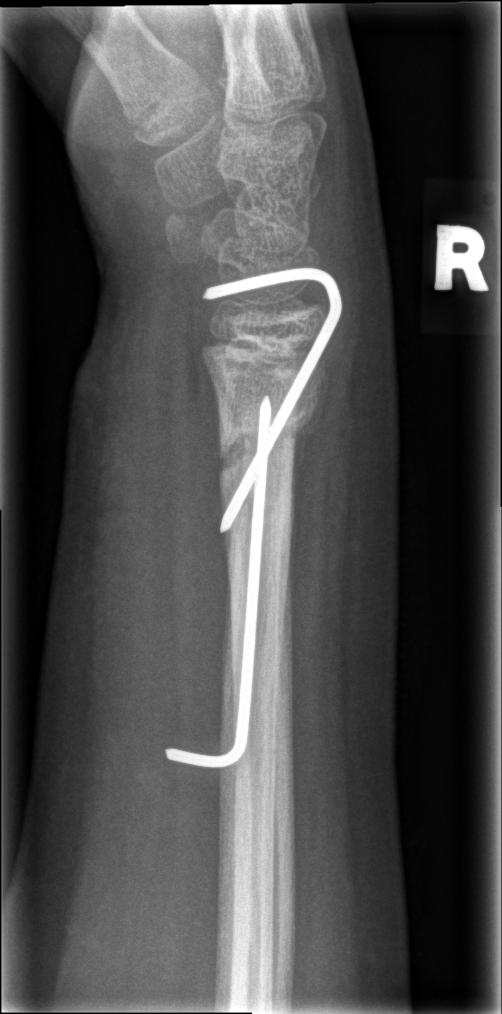
Lat; right wrist XR; 502x1014
FINDINGS — (coordinates are [x1, y1, x2, y2] in image pixels) AO code 23-M/3.1; 23u-E/7. Osteopenia. Hardware — (161, 269, 341, 768). Fracture identified at (212, 392, 322, 489). Periosteal reaction: (290, 405, 322, 485).